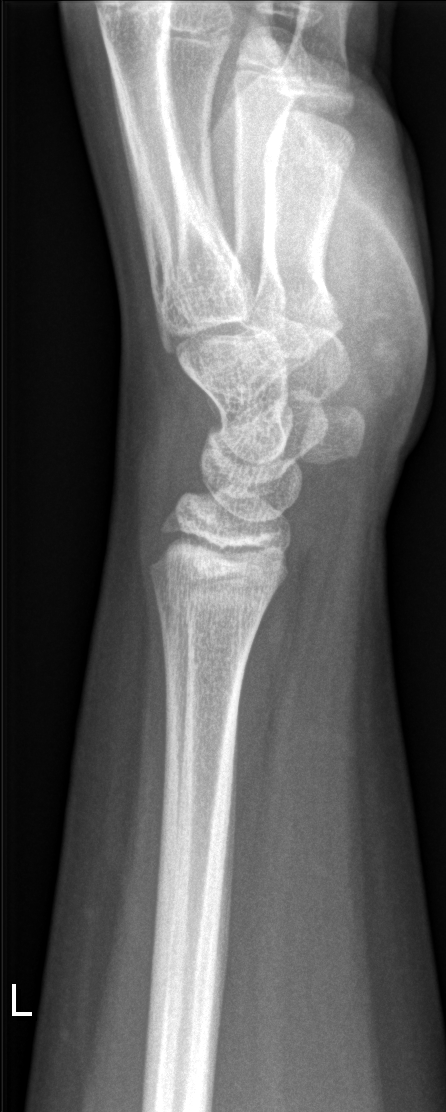
Left wrist plain radiograph of the wrist · lateral · age 11.3 y, girl · image size 446x1112.
Fracture: none labeled.